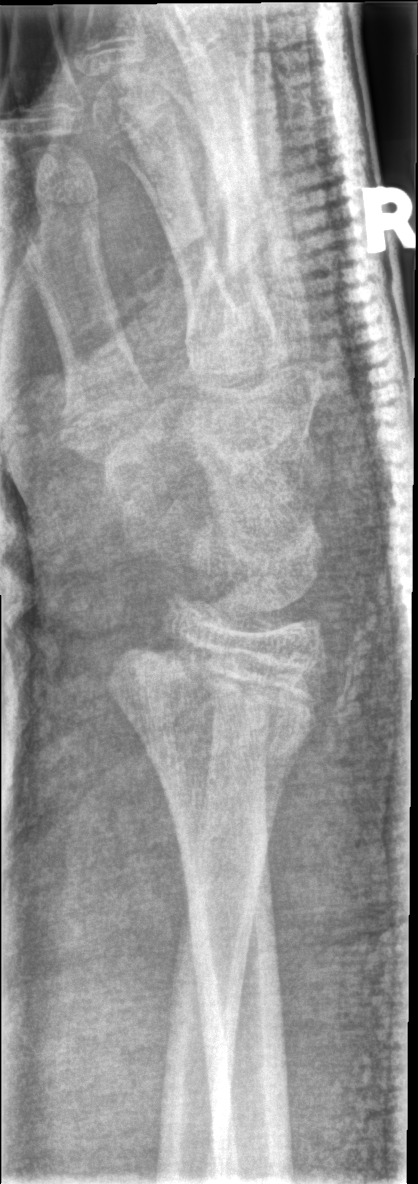

Right wrist radiograph; lateral projection; age 14.9 y, male; subsequent exam.
* Boxes as x1,y1,x2,y2 (top-left / bottom-right, pixel units).
* Bone fracture: (left=101, top=627, right=335, bottom=754).